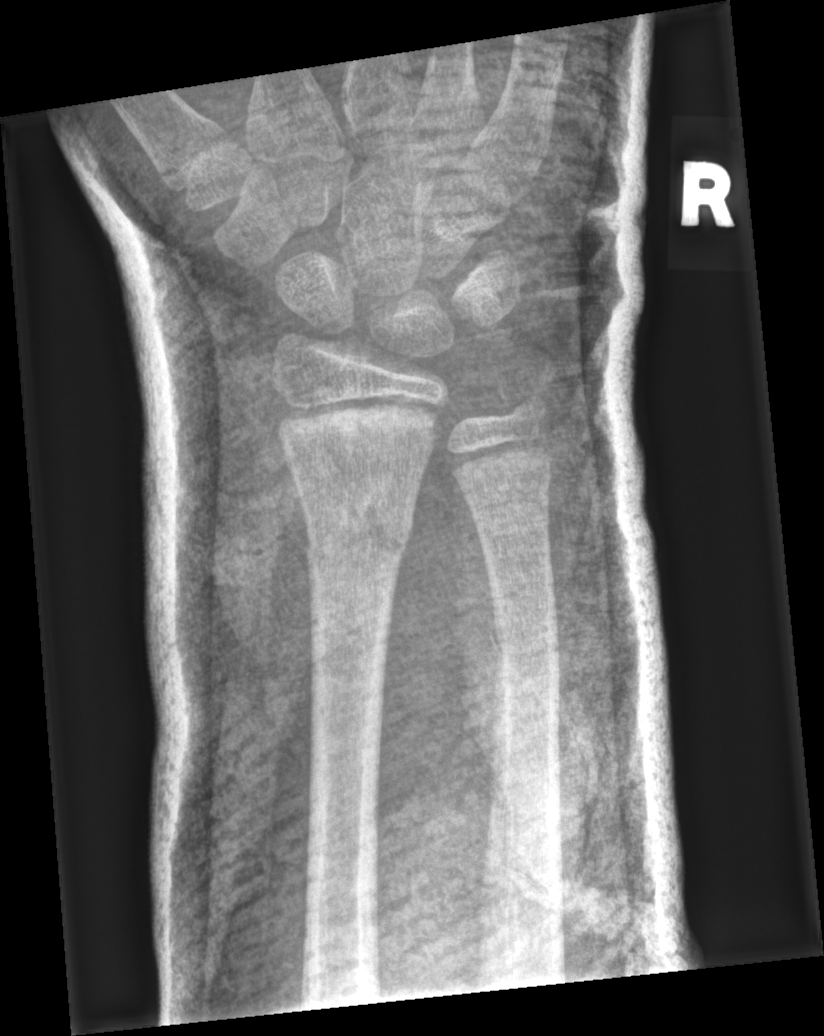
Posteroanterior view, Rt pediatric wrist radiograph, cast present, acquired on Siemens —
Fx = 3 @ (296, 487, 419, 580) (484, 604, 567, 671) (491, 372, 553, 435)
AO classification = 22u-D/2.1; 23r-M/2.1; 23u-E/7